Lateral view | left wrist plain film | detector: Siemens —
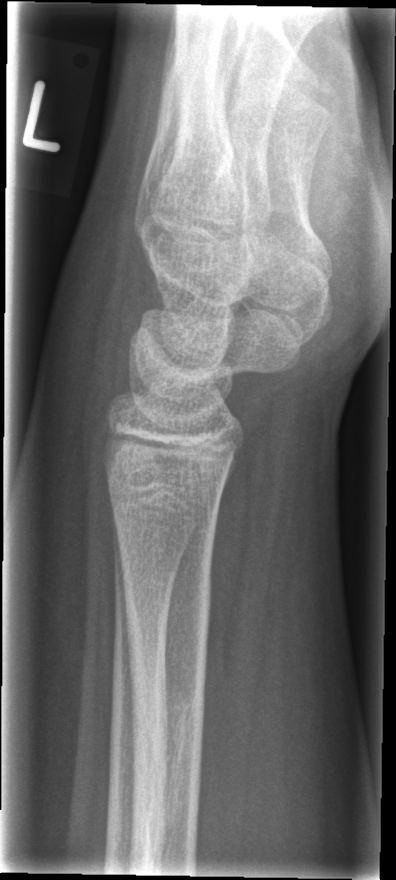
Fracture classified AO/OTA 23u-E/7.
Fx: present but not clearly seen in this view.